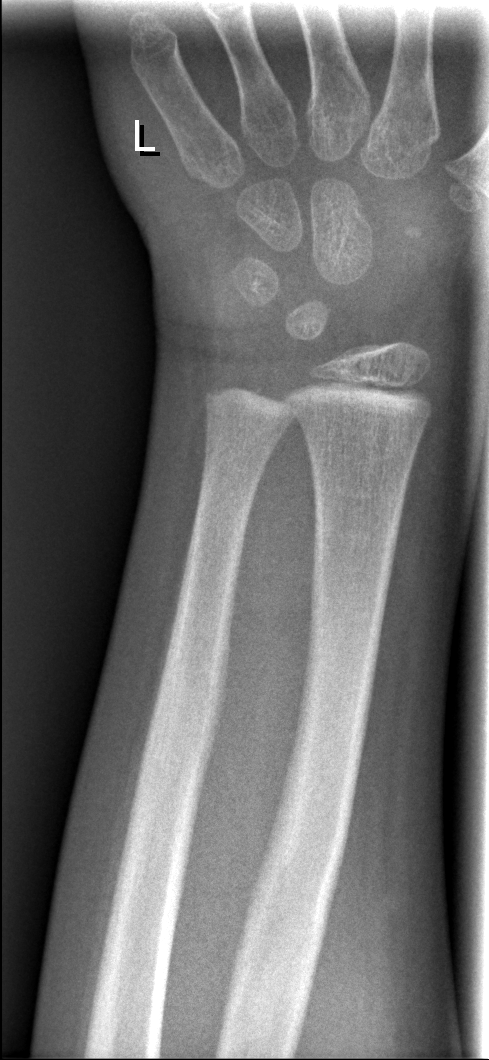 Posteroanterior view | L wrist X-ray | pediatric patient (boy, age 4.3) | index exam | detector: Siemens:
FINDINGS: Fracture: none labeled.